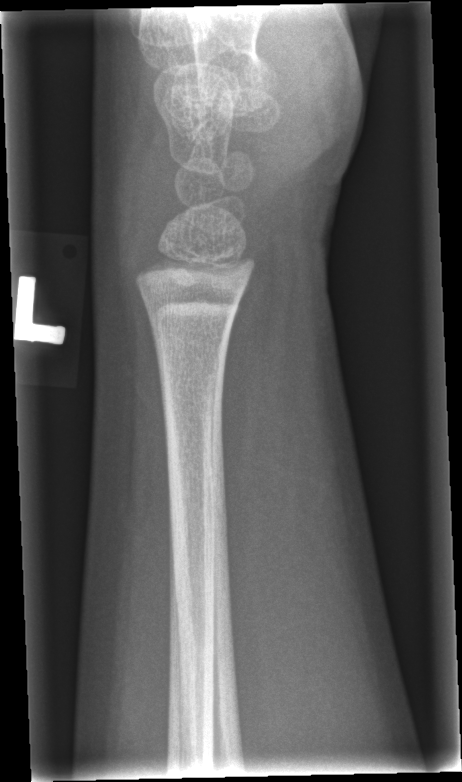

Left wrist radiograph; lat view; 6.2y M; initial study; detector: Siemens —
bone fracture = none labeled